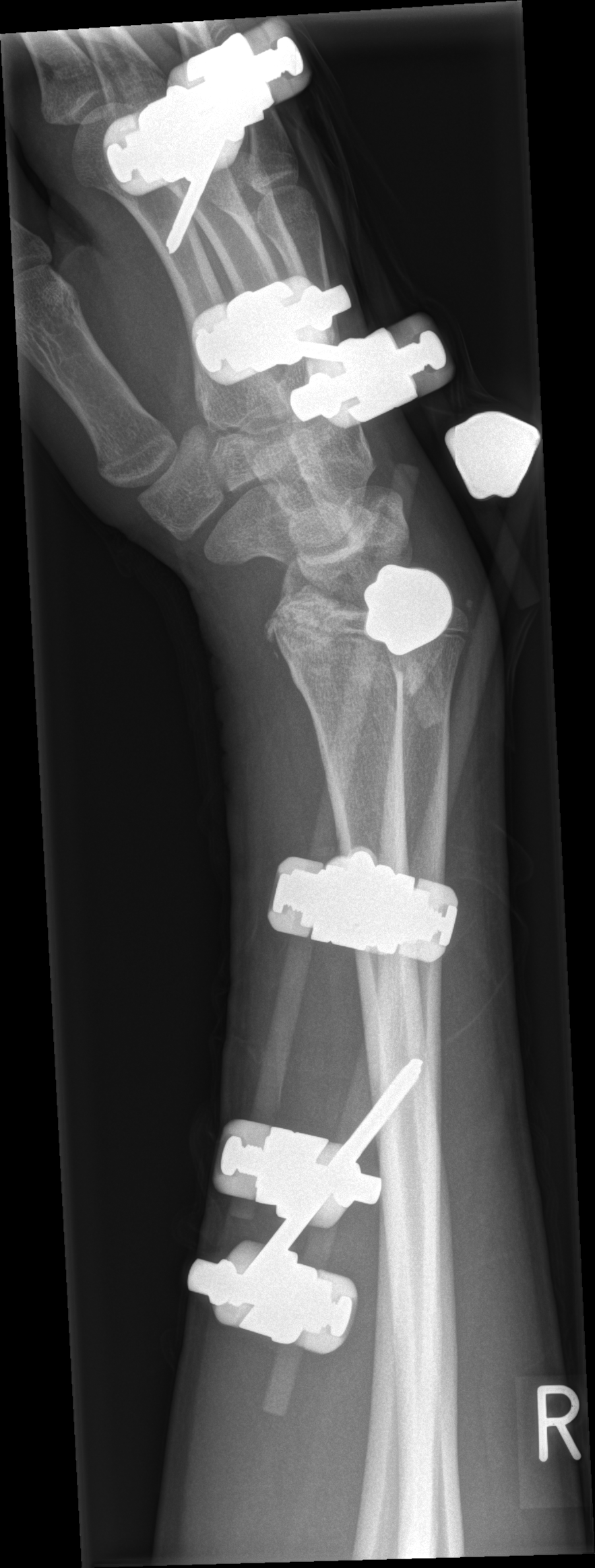

Rt wrist XR; lat projection; 15.4-year-old boy; follow-up
Bone fracture — 268 589 471 731.
6 metallic implants at 187 1058 421 1411; 100 16 308 254; 191 273 455 432; 270 843 457 959; 365 567 457 654; 451 412 546 496.